Left wrist X-ray | lat projection | follow-up | Siemens. 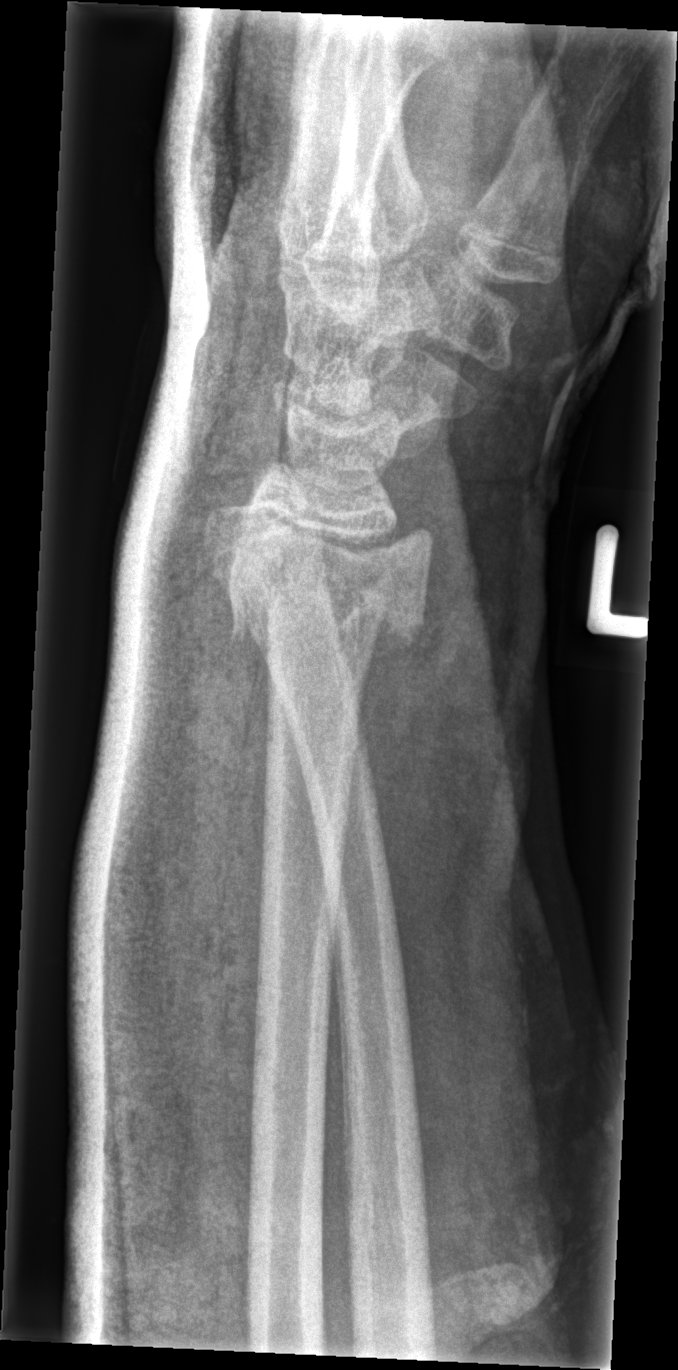 - Pixel coordinates, top-left origin, xyxy.
- AO code 23r-M/3.1; 23u-E/7.
- Bone fracture: <200,505>-<434,650>.